Left wrist plain film · lat projection · cast present · image 118.9 mm wide 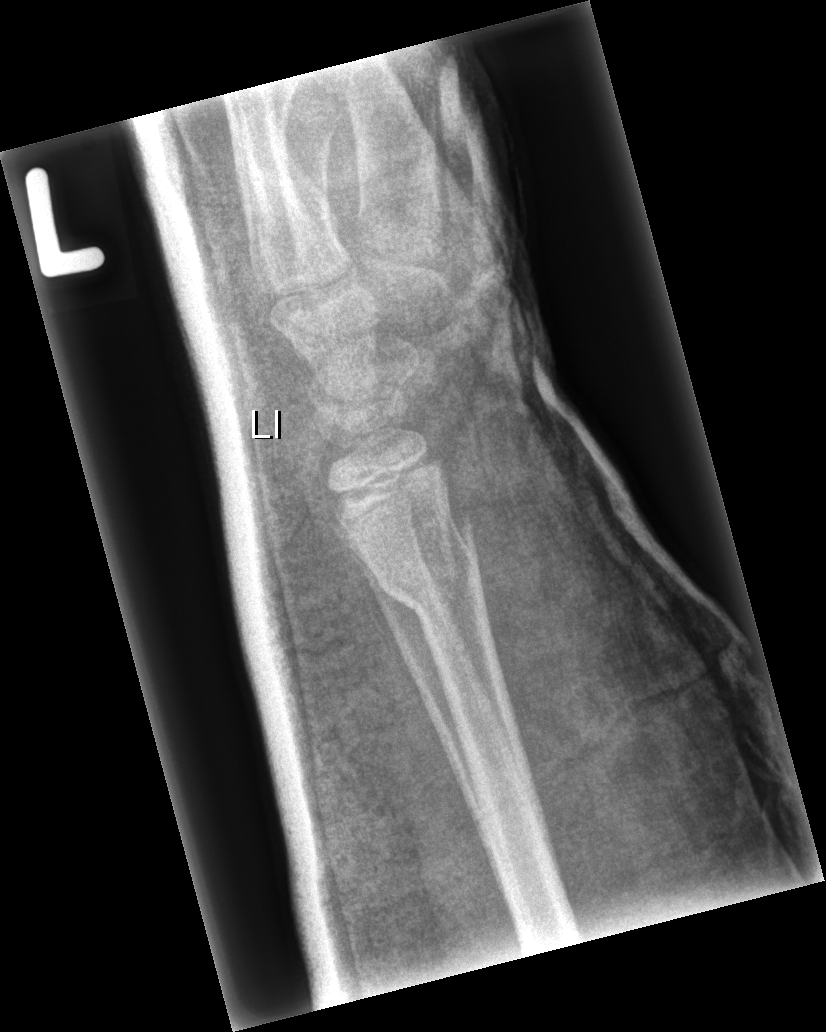
# coordinates are [x1, y1, x2, y2] in image pixels
ao: 23r-M/3.1
fracture: 365 506 487 625